Lt wrist XR · frontal
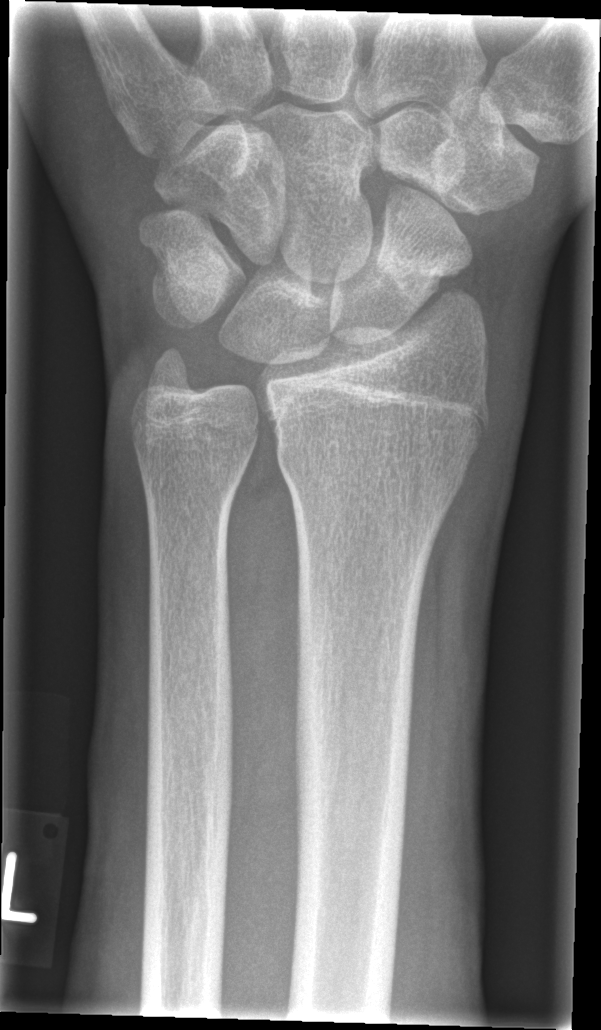 No fracture labeled.